Right wrist plain film, AP projection, boy, 13 yo —

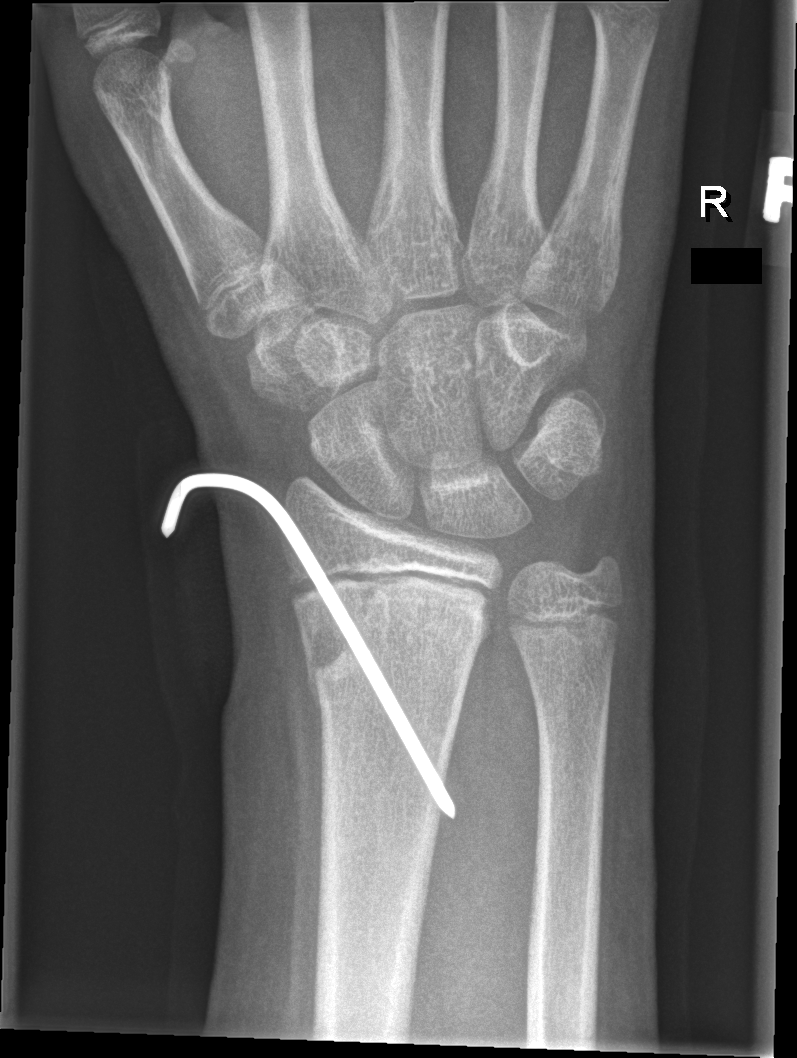 {
  "_coords": "coordinates are [x1, y1, x2, y2] in image pixels",
  "fracture": "bbox(299, 585, 489, 711)",
  "osteopenia": "present",
  "metal": "bbox(158, 467, 458, 822)",
  "ao": "23r-M/3.1"
}